Lat, right wrist radiograph, pediatric patient (male, age 12.3), cast in situ, image width 89.9 mm.

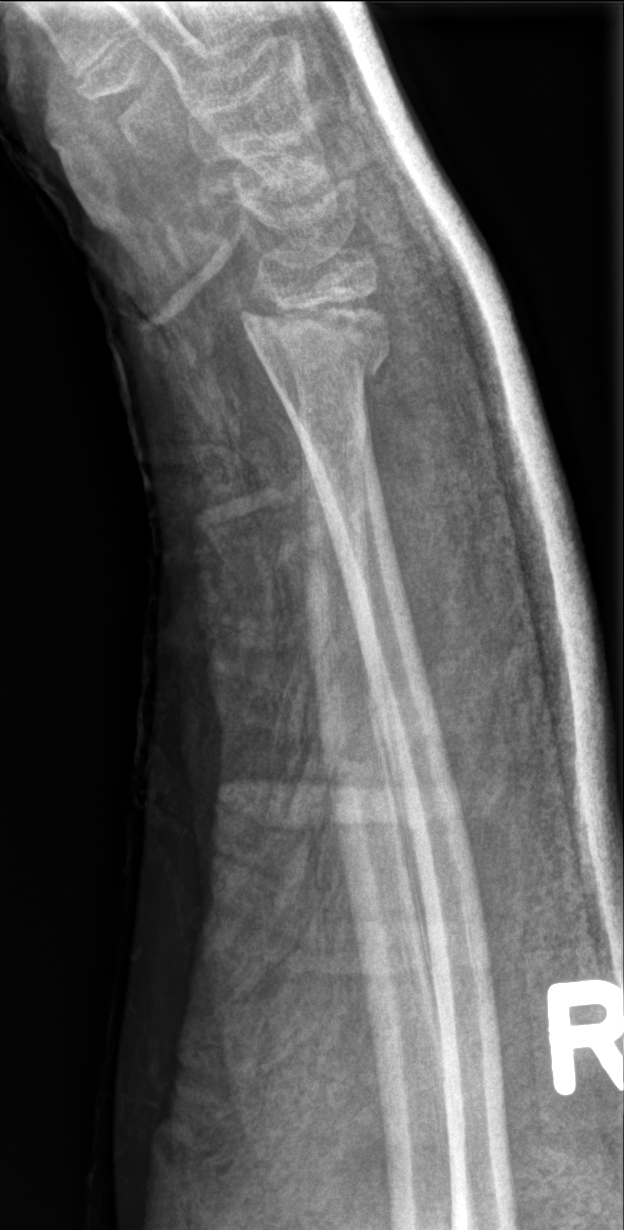 - Boxes as x1,y1,x2,y2 (top-left / bottom-right, pixel units).
- Fracture classified AO/OTA 23r-E/2.1; 23u-M/2.1.
- Fracture: [235, 287, 394, 384]; [295, 399, 370, 453].